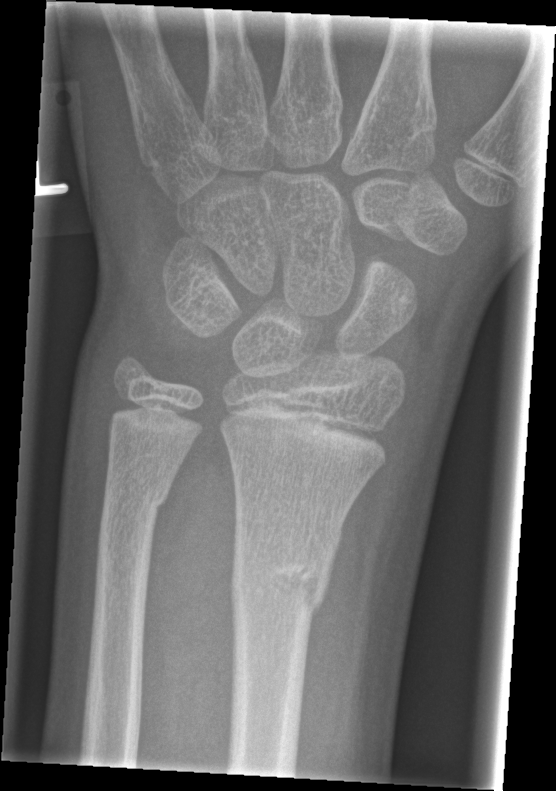

Left wrist radiograph | posteroanterior —
AO/OTA: 23r-M/3.1; 23u-M/2.1
Fracture: 225,519,346,618; 97,479,174,522